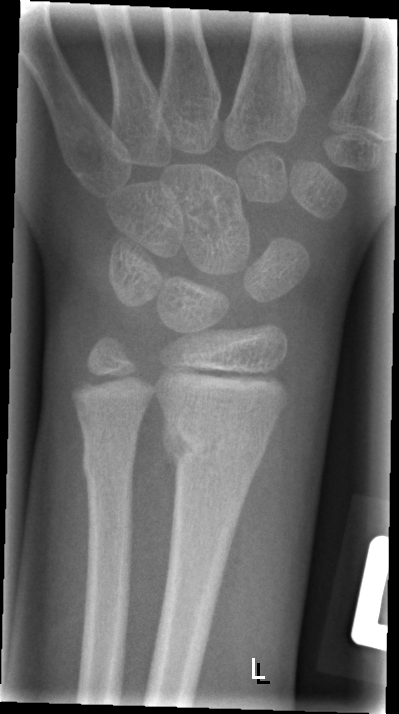
PA/AP | left wrist radiograph | 7.3-year-old female:
• Bounding boxes in image-pixel xyxy.
• Two bone fractures at 161,421,271,477; 80,436,138,486.
• Fracture classified AO/OTA 23-M/2.1.